Frontal view | left wrist plain radiograph of the wrist | pediatric patient (male, age 10.5) | follow-up study | image 74.3 mm wide

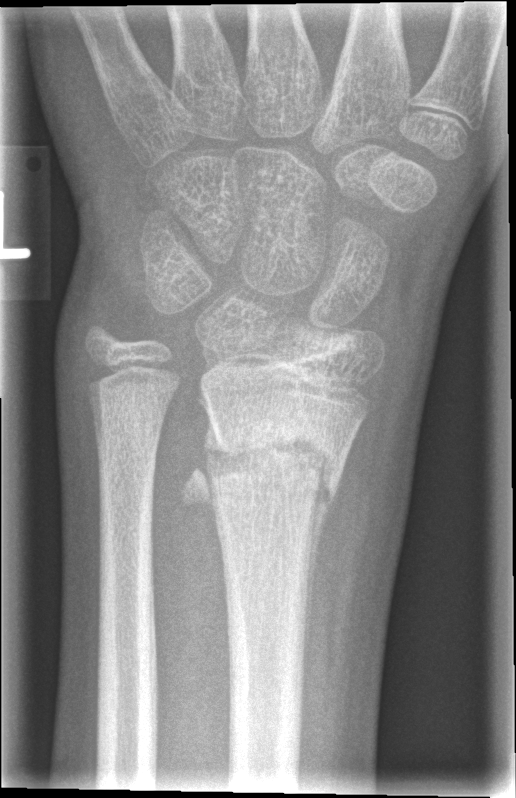
AO code 23r-M/3.1; 23u-M/2.1.
Periosteal reaction: (left=302, top=466, right=337, bottom=656); (left=179, top=421, right=233, bottom=531).
Decreased bone density (osteopenia).
Fracture — (left=205, top=420, right=348, bottom=508).